Lateral view, Lt wrist radiograph, pediatric patient (male, age 11.8), presentation radiograph, image size 518x1007:
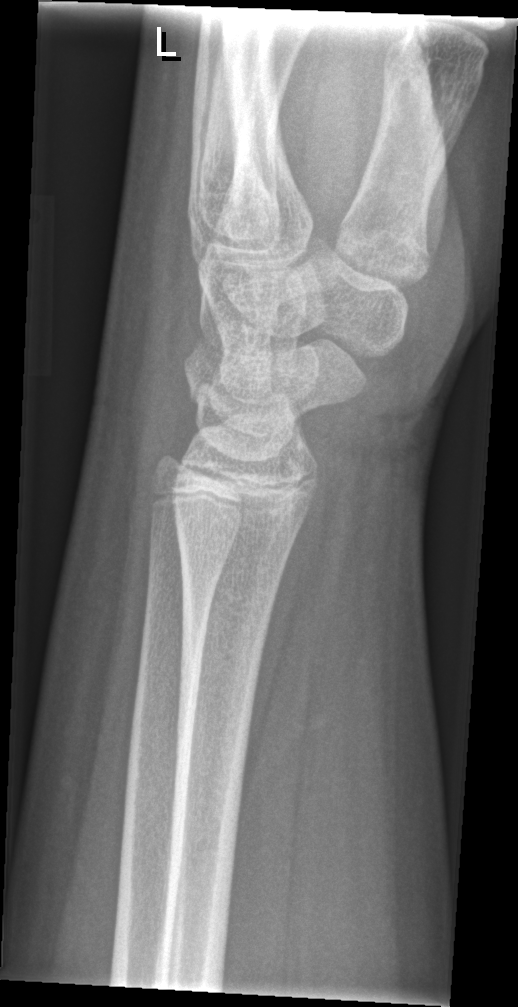 Fx = none labeled